Rt wrist plain film, posteroanterior —

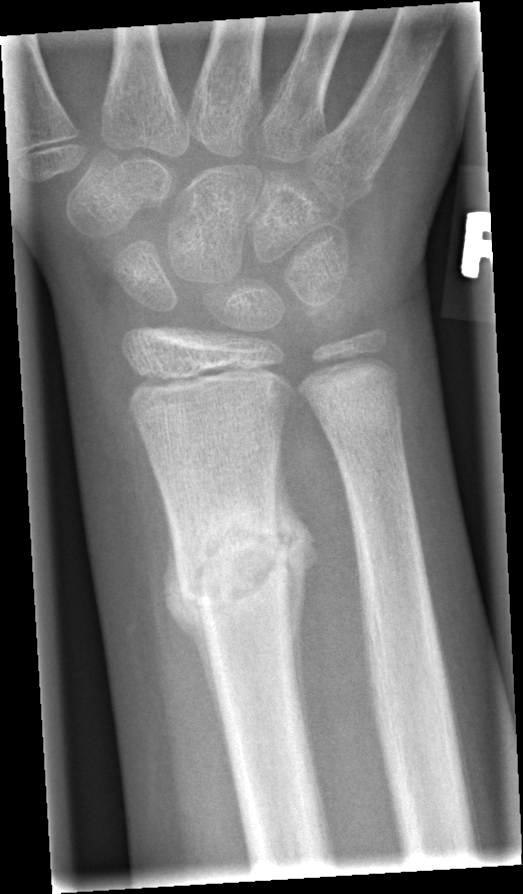

(pixel coordinates, top-left origin, xyxy)
Q: Bone density?
A: Osteopenic
Q: Is there a fracture?
A: Fracture identified at (171, 510, 297, 621) (315, 371, 408, 446)
Q: Any periosteal thickening?
A: Two periosteal new bone at (162, 513, 230, 757); (275, 430, 321, 768)